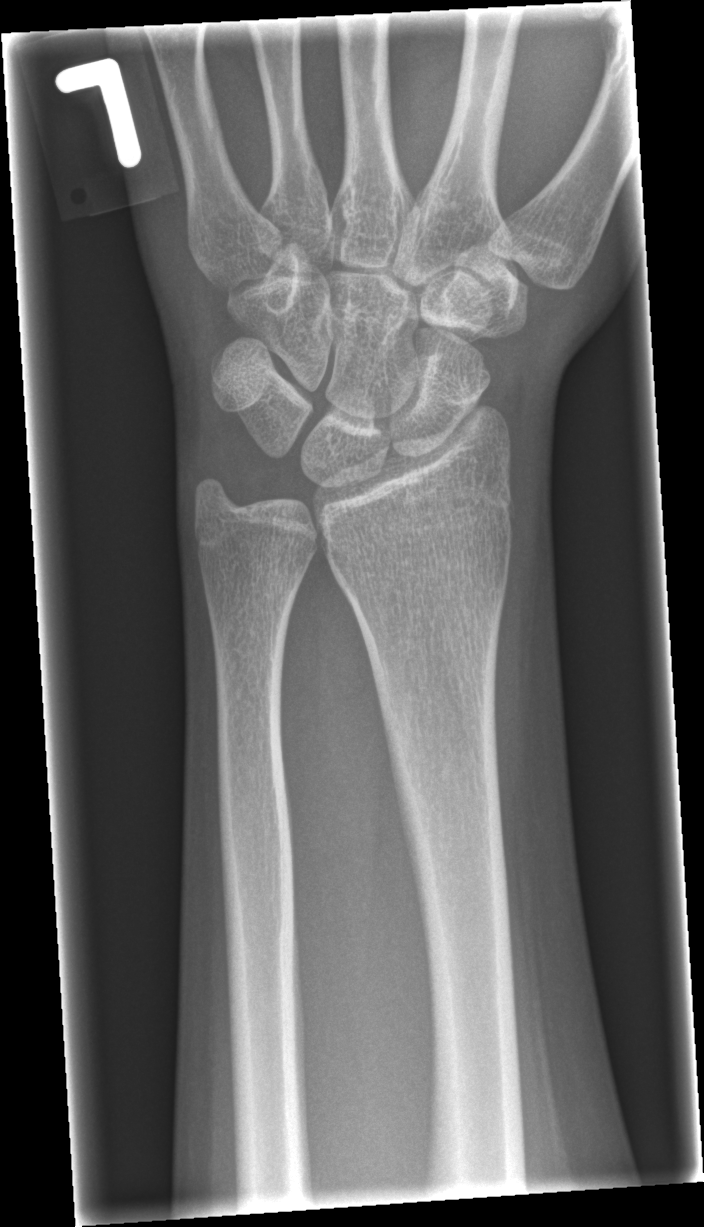

PA/AP view · Lt wrist plain film · age 15.8 y, girl —
FINDINGS: No fracture labeled.